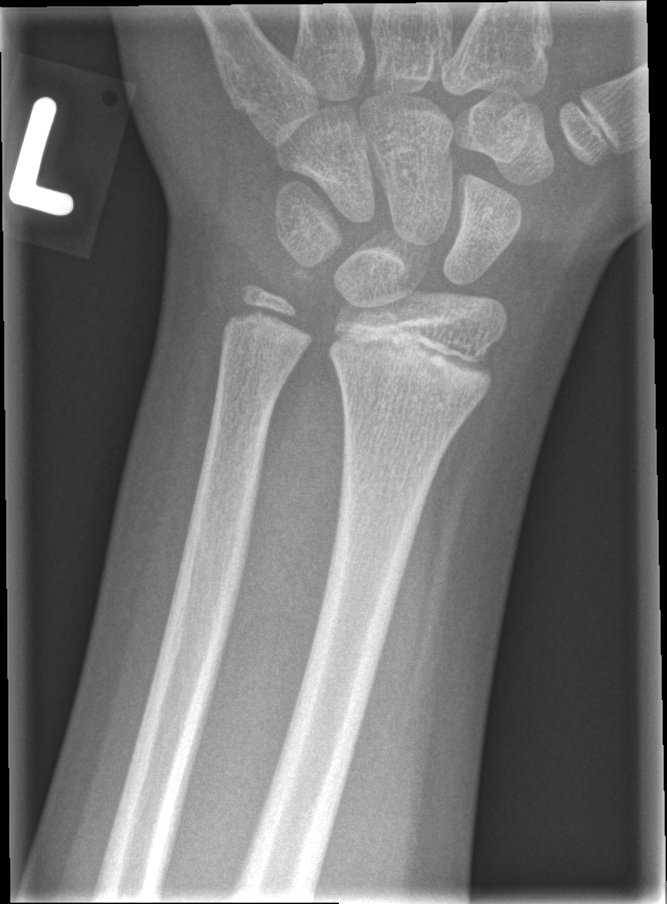

PA view | Lt wrist X-ray | age 10.1 y, male | detector: Siemens | image size 667x904:
No fracture bounding box.